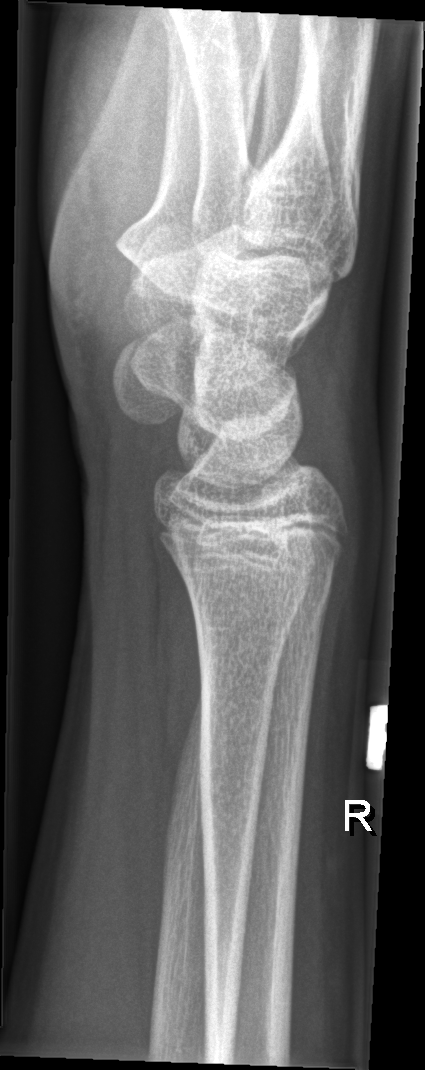

Right wrist plain film, lat, initial study, diagnosis uncertain.
FINDINGS: (coordinates are [x1, y1, x2, y2] in image pixels) Fx identified at <181,545>-<348,631>. Fracture classified AO/OTA 23r-M/2.1.